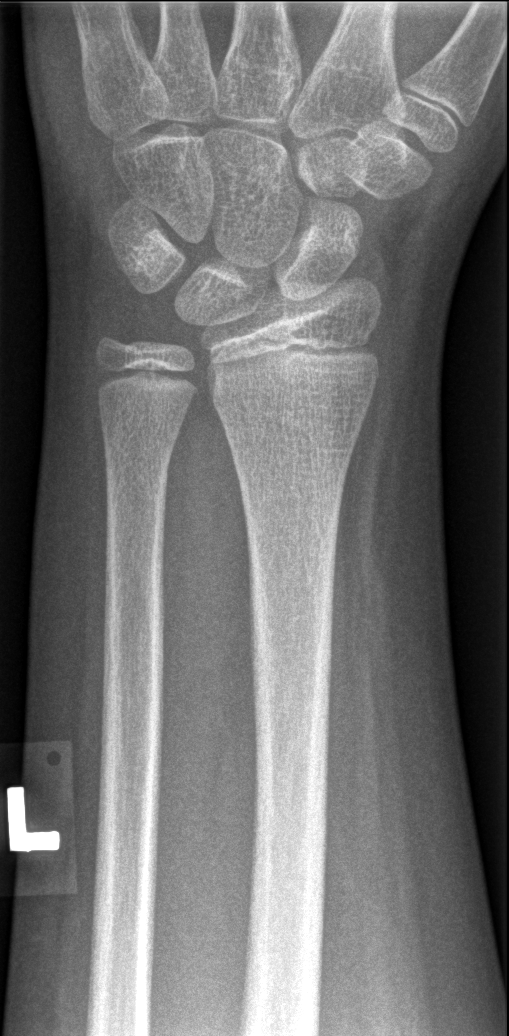 PA, left wrist plain film, 509x1036 —
Fx: none.